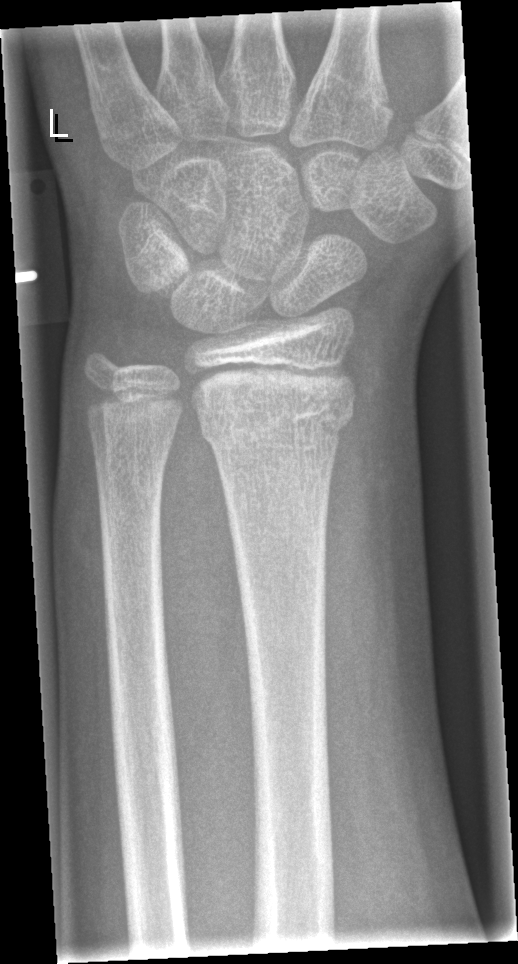 Posteroanterior projection; Lt wrist X-ray; acquired on Siemens; image size 518x964.
  fracture: 1 @ [196, 382, 356, 457]
  ao: 23r-M/2.1